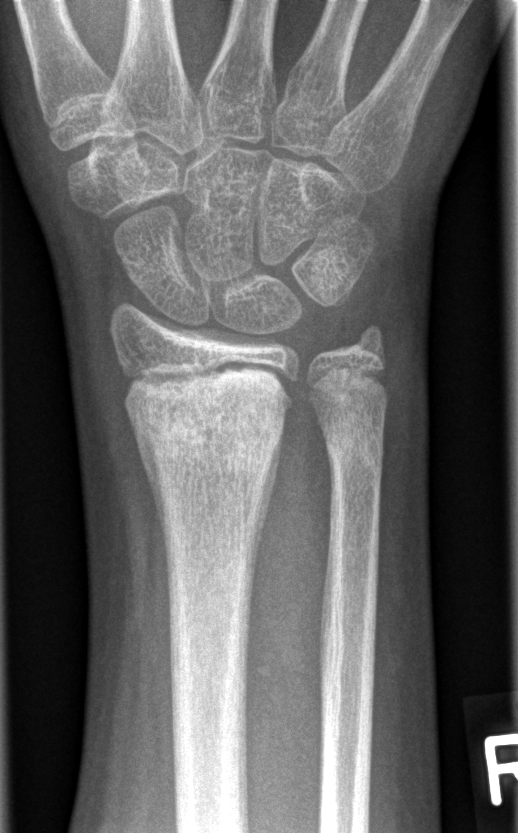
PA/AP projection | right wrist plain film | 10.8y F | 74.6 mm image width.
Bounding boxes in image-pixel xyxy. Fracture classified AO/OTA 23r-E/2.1; 23u-M/2.1; 23u-E/7. Periosteal reaction: bbox(126, 406, 169, 551); bbox(251, 427, 283, 593). Bone fracture identified at bbox(121, 379, 295, 468); bbox(319, 412, 386, 488); bbox(348, 318, 391, 364).